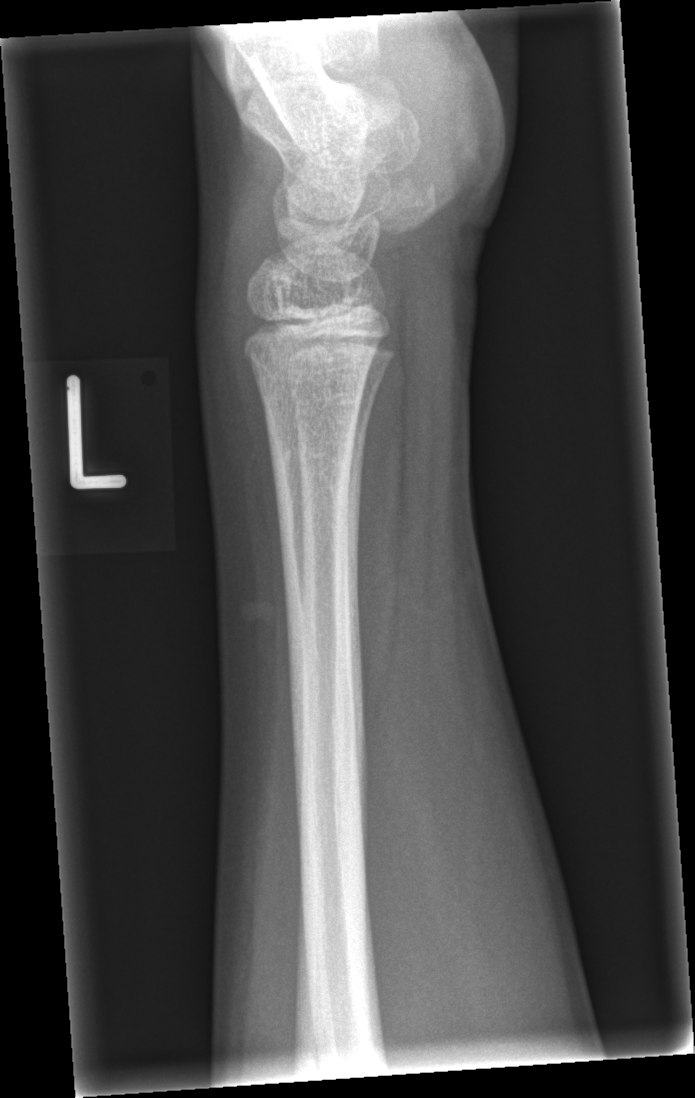 Left pediatric wrist radiograph · lateral · 11.9-year-old male · image size 695x1098 —
  fracture: none labeled